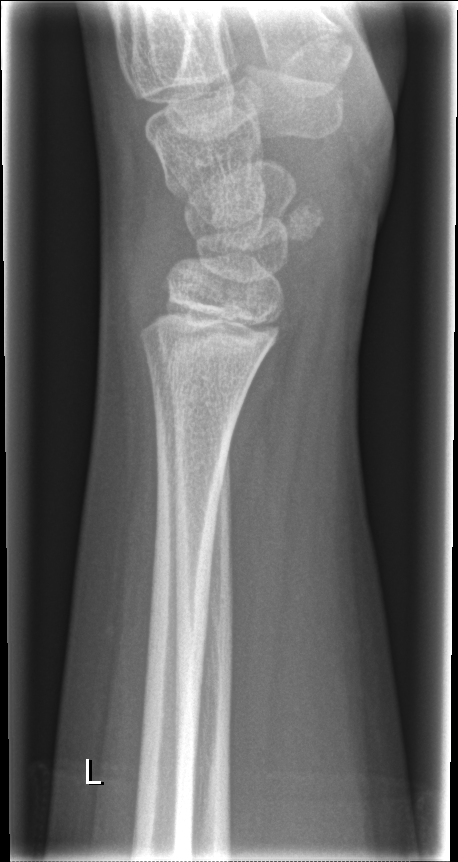
Left wrist X-ray, lat projection, presentation radiograph, 458 x 862 px
No fracture bounding box.